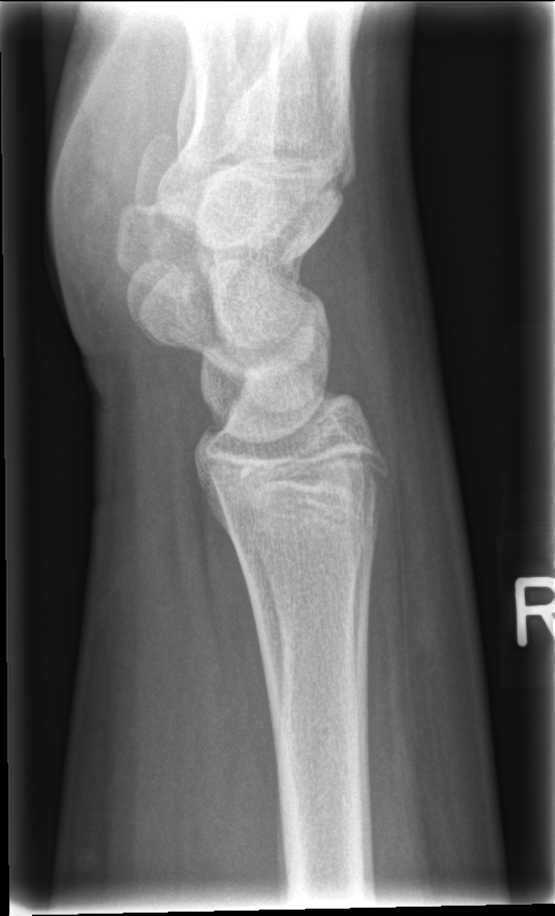

Right wrist XR | lateral | image size 555x916.
fracture: none labeled